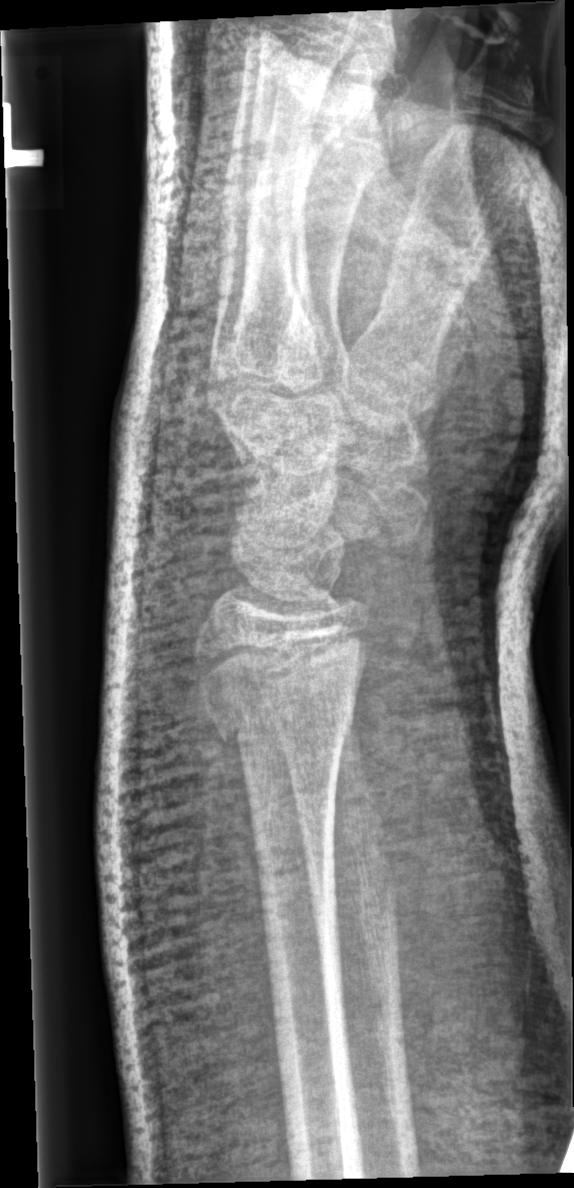 Lat, L wrist radiograph, female, 12.9 yo, follow-up, cast in situ.
* Bone fracture: [198, 618, 374, 741].